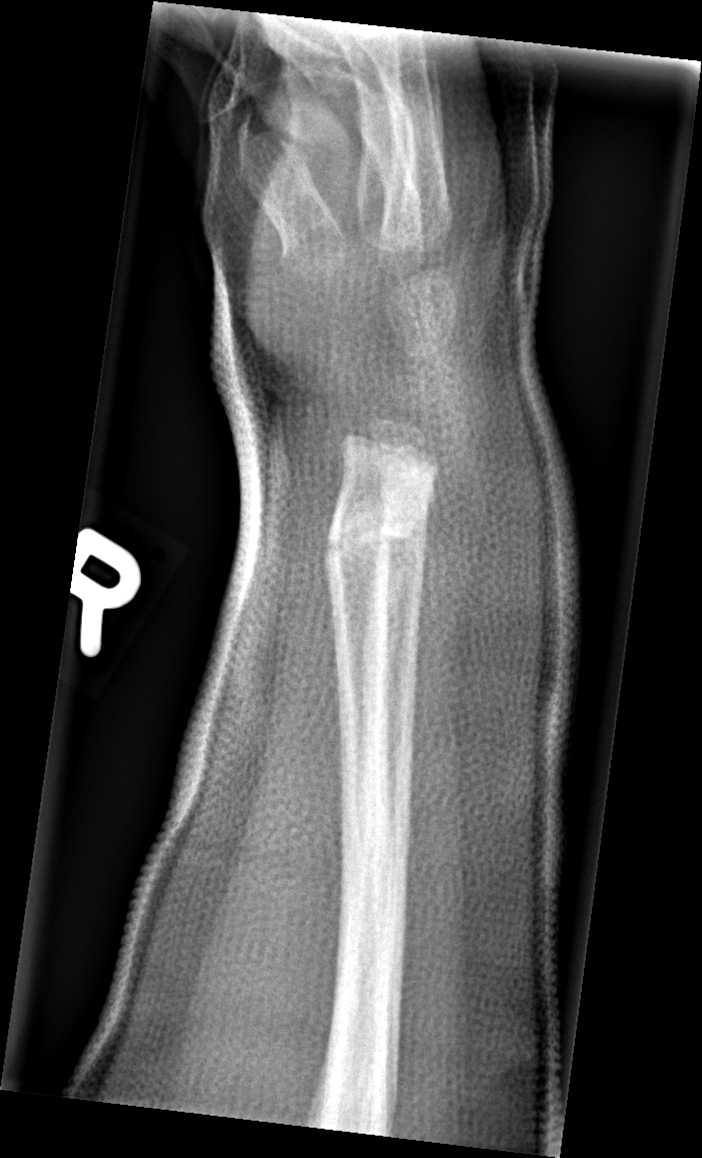 Right wrist plain radiograph of the wrist | lateral view | 2.3-year-old boy | in cast.
{"fracture": "1 @ 318,496,428,583"}